Posteroanterior projection, right pediatric wrist radiograph, male, 9.7 yo, presentation radiograph, 634 by 870 pixels.
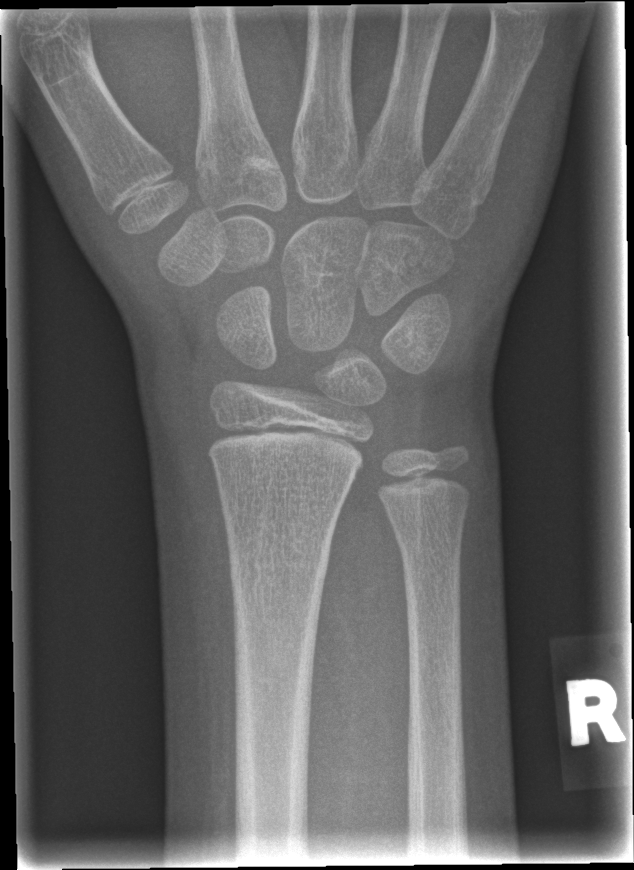 Coordinates are [x1, y1, x2, y2] in image pixels.
Fx identified at 225,541,332,586.
AO code 23r-M/2.1.